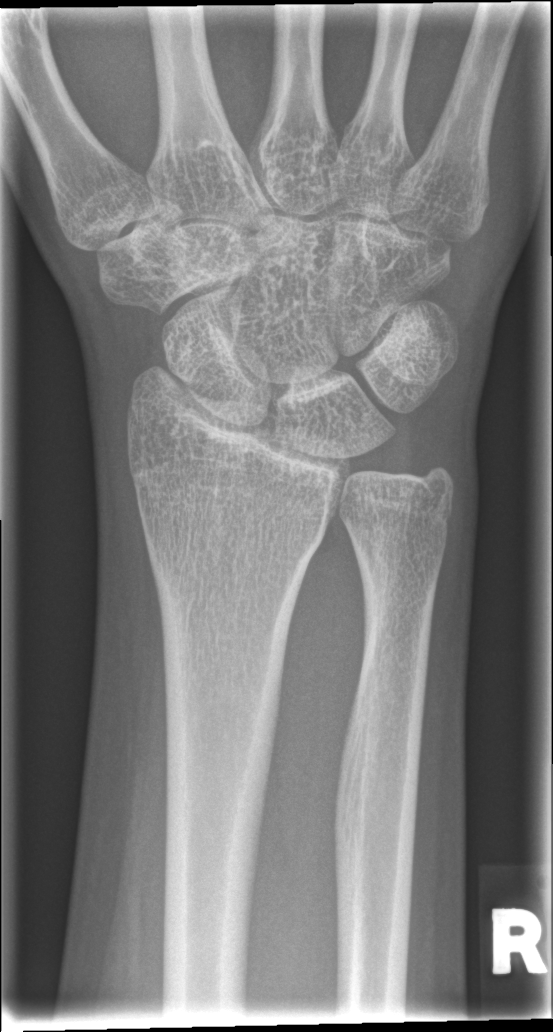
AP projection; Rt wrist XR; pediatric patient (female, age 16.9)
Fracture: none labeled